PA/AP projection, R wrist radiograph, 10.1y F. 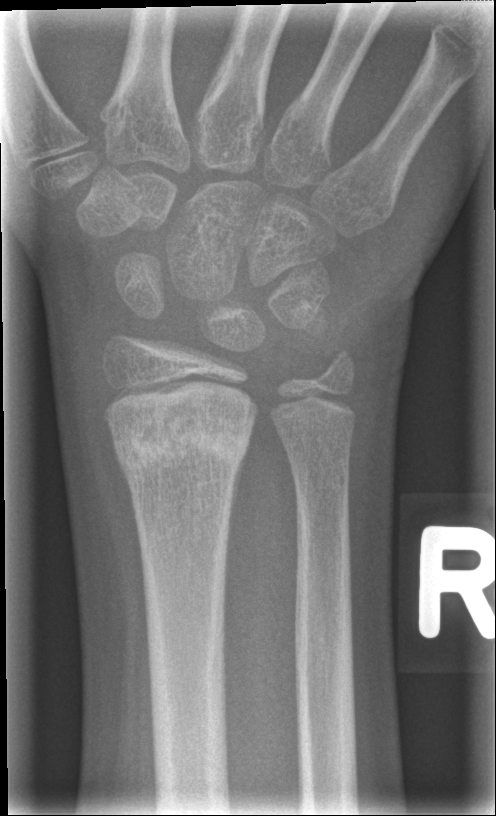

periosteal reaction = <227,440>-<251,571>
fracture = <108,424>-<255,480>